PA/AP view; right wrist radiograph; 14.2y M
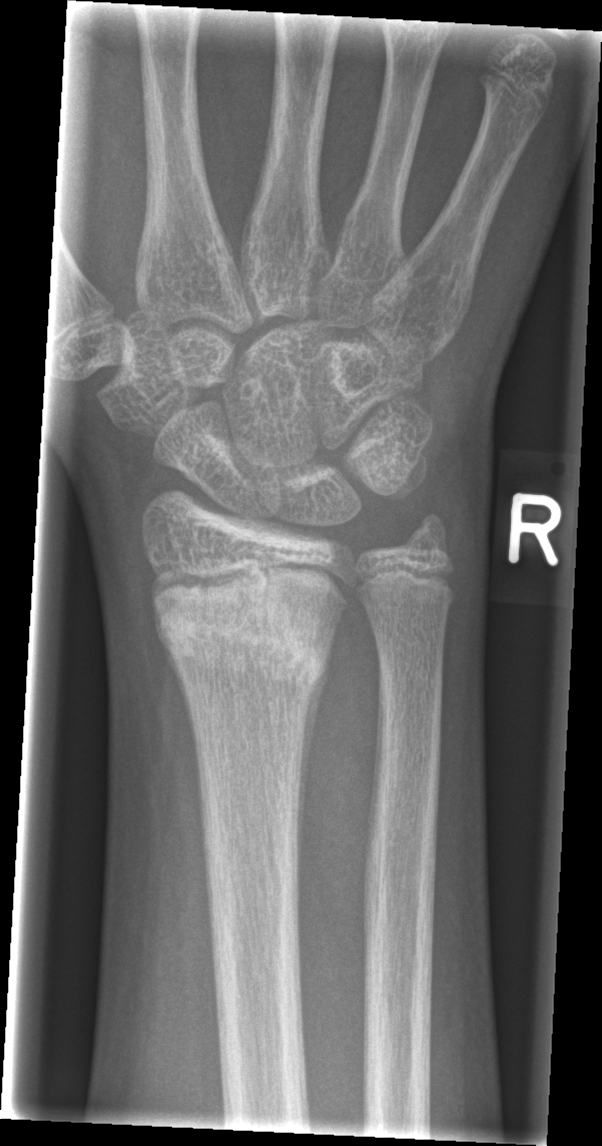

Findings: Decreased bone density (osteopenia). AO/OTA classification: 23r-M/3.1; 23u-E/7. Fracture: bbox(147, 564, 346, 703); bbox(391, 496, 463, 573). One periosteal new bone at bbox(296, 620, 340, 910).